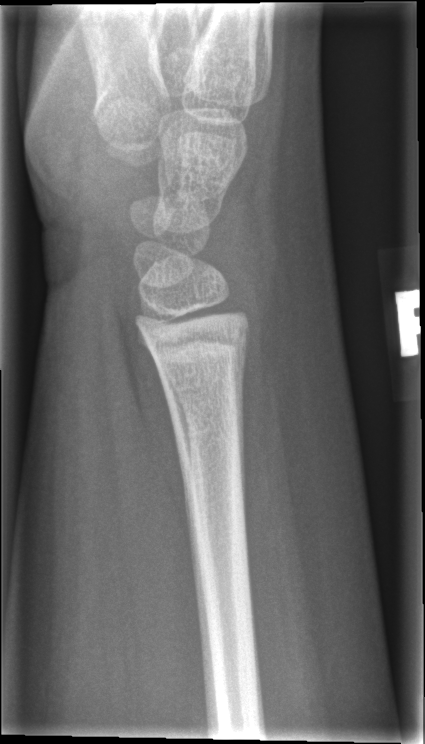

R pediatric wrist radiograph · lateral projection · 8.6-year-old boy · acquired on Siemens
Fracture: none labeled